Lt wrist XR | lat projection | 7.4-year-old boy | index exam:
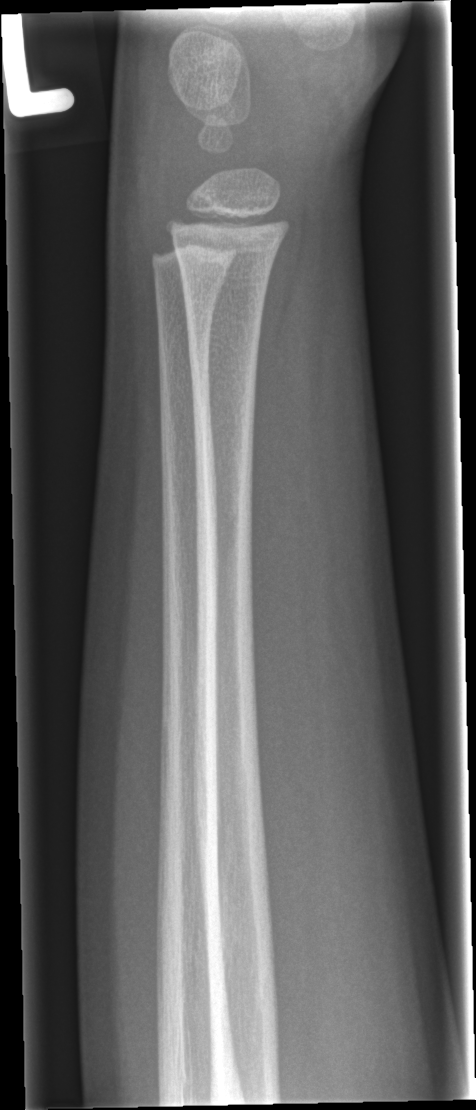 No fracture annotation.